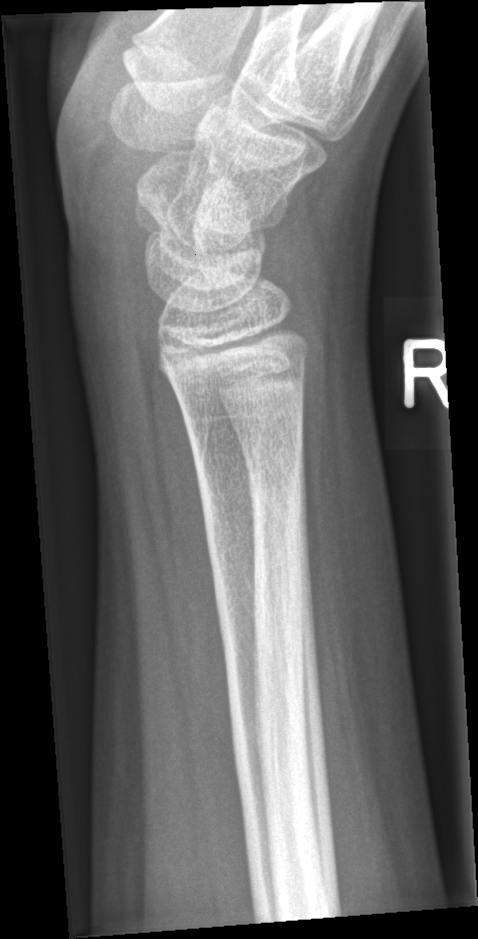 Right wrist X-ray, lateral, 12.9y M, image width 68.8 mm —
fracture = 1 @ (left=199, top=469, right=312, bottom=562)